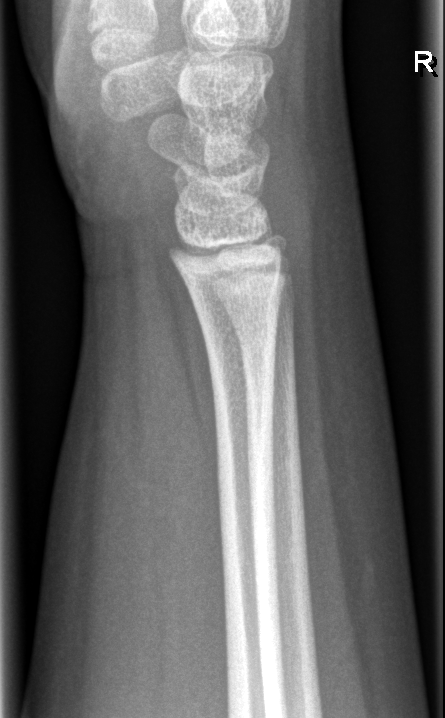
Lateral view | Rt pediatric wrist radiograph | pediatric patient (female, age 8.8) | 445x718
bone fracture = none labeled